R wrist XR · lat view · cast in situ · acquired on Siemens 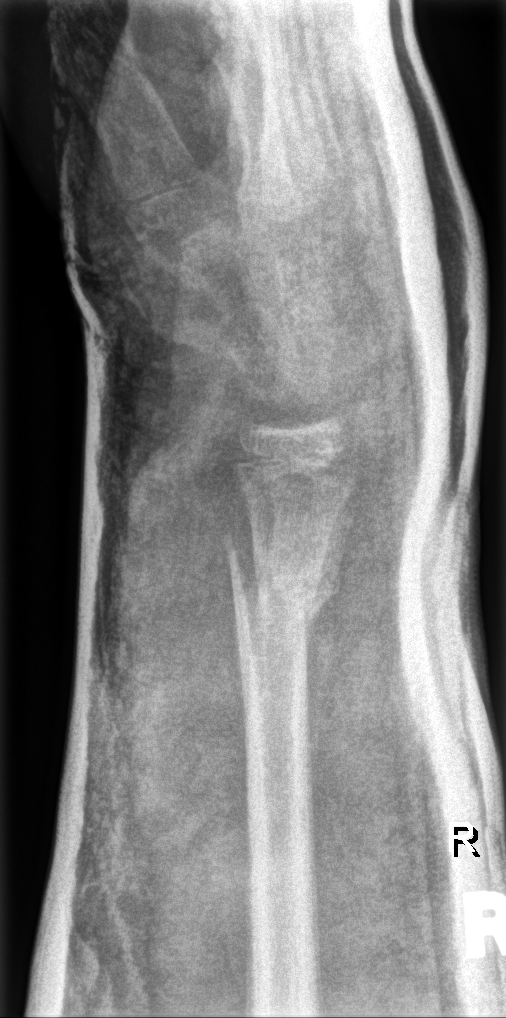 AO code = 23r-M/3.1; 23u-M/2.1
Fx = 1 @ <220,530>-<346,627>